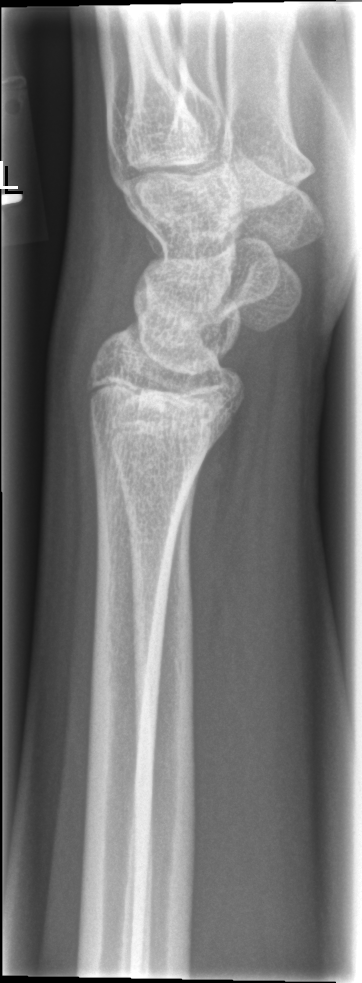

Left wrist pediatric wrist radiograph; lat; 362 x 983 px —
Fx = none labeled